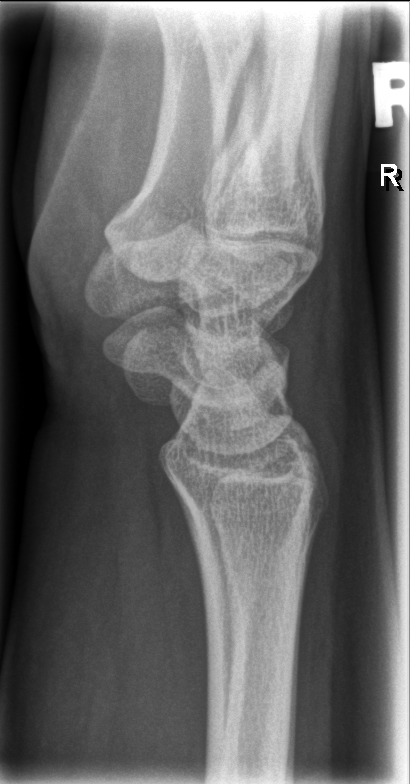
Lat projection; right wrist XR; female, 16.3 yo; equivocal findings; detector: Siemens —
• No Fx annotated.